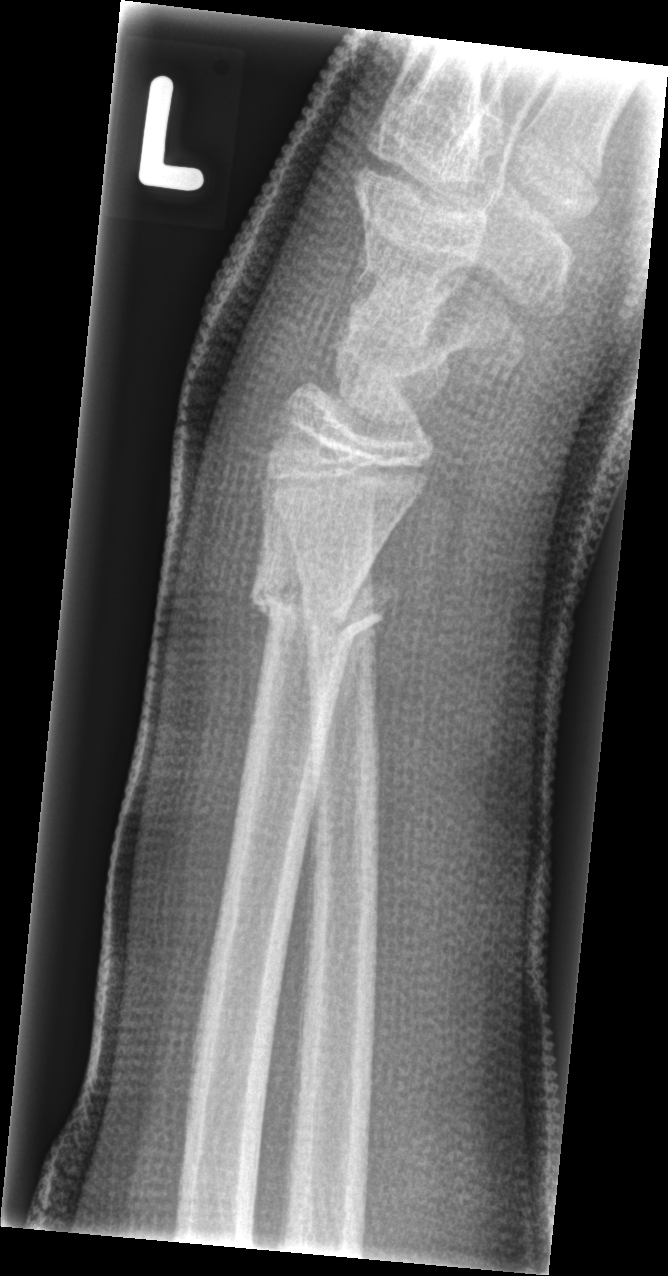

Lat; left plain radiograph of the wrist; follow-up study; imaged through cast; acquired on Siemens:
AO code = 23r-M/3.1; 23u-E/7
Bone fracture = bbox(247, 560, 402, 661)